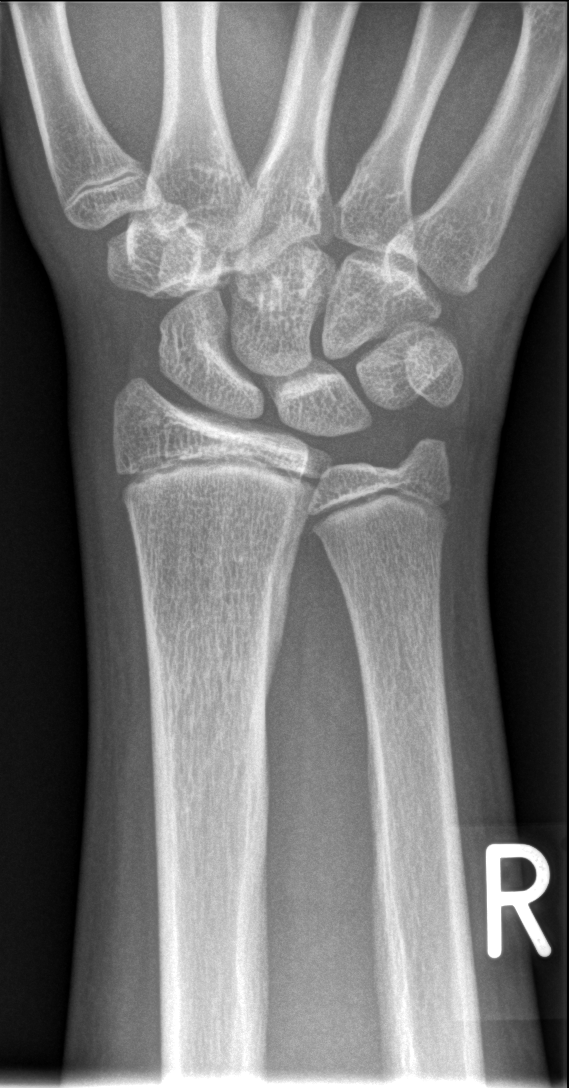
Right plain radiograph of the wrist, PA view, pediatric patient (male, age 15.1)
FINDINGS: Fx: none.